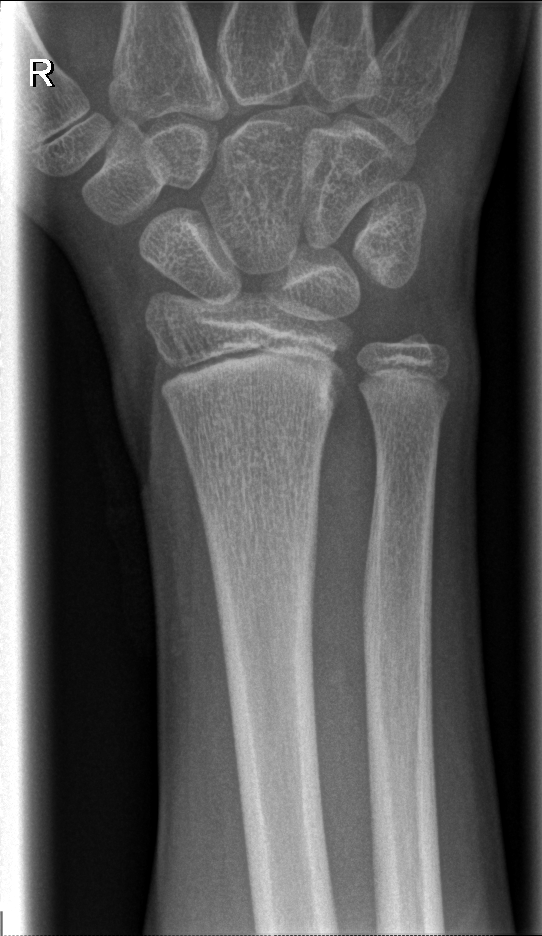
Right pediatric wrist radiograph, PA/AP view, initial study:
FINDINGS: No Fx annotated.